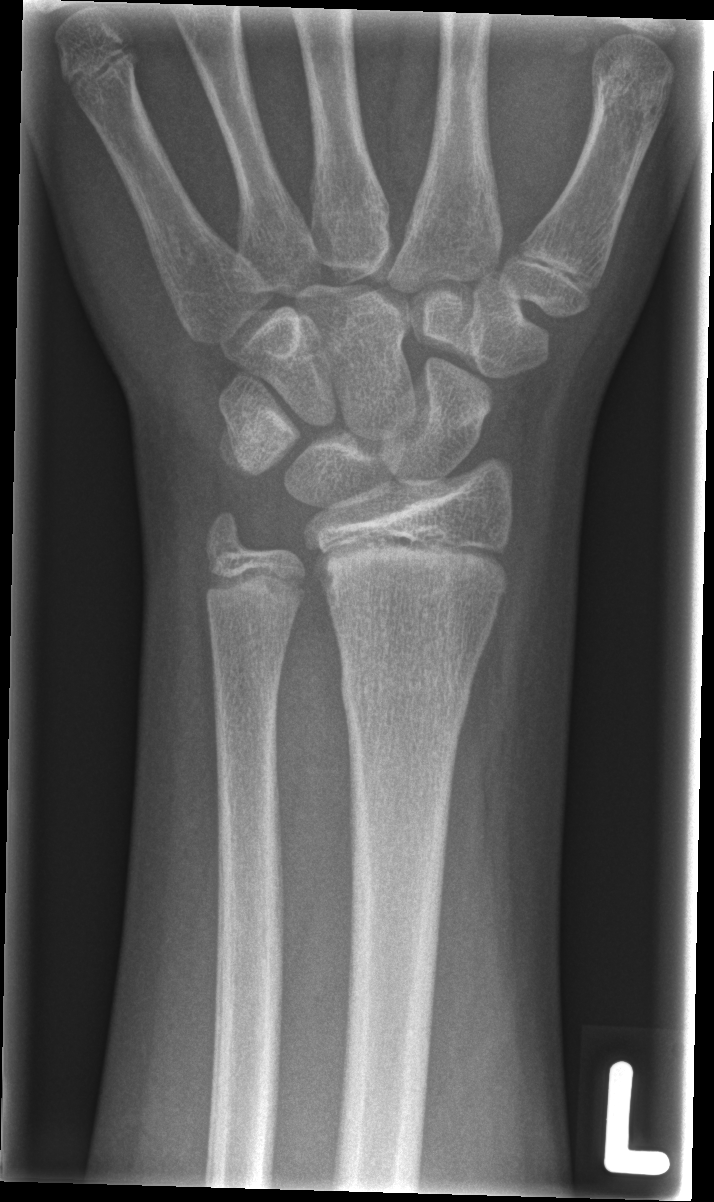
Left wrist plain film; frontal:
(bounding boxes in image-pixel xyxy)
AO/OTA = 23r-M/2.1
bone fracture = 1 @ (left=338, top=651, right=479, bottom=722)